R wrist plain film; posteroanterior; 3.8-year-old female.
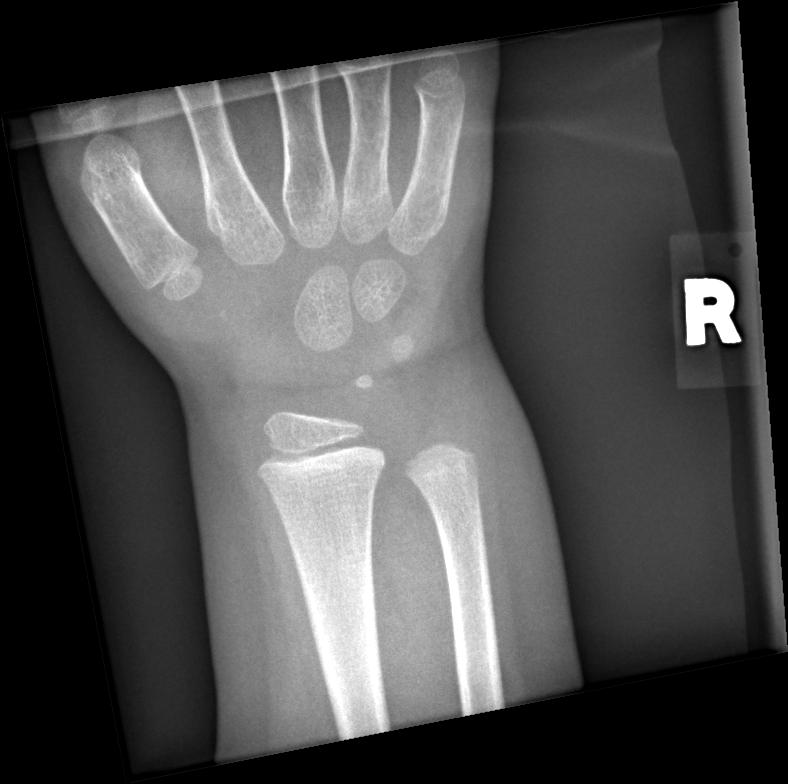
Q: Locate any fractures.
A: No fracture bounding box